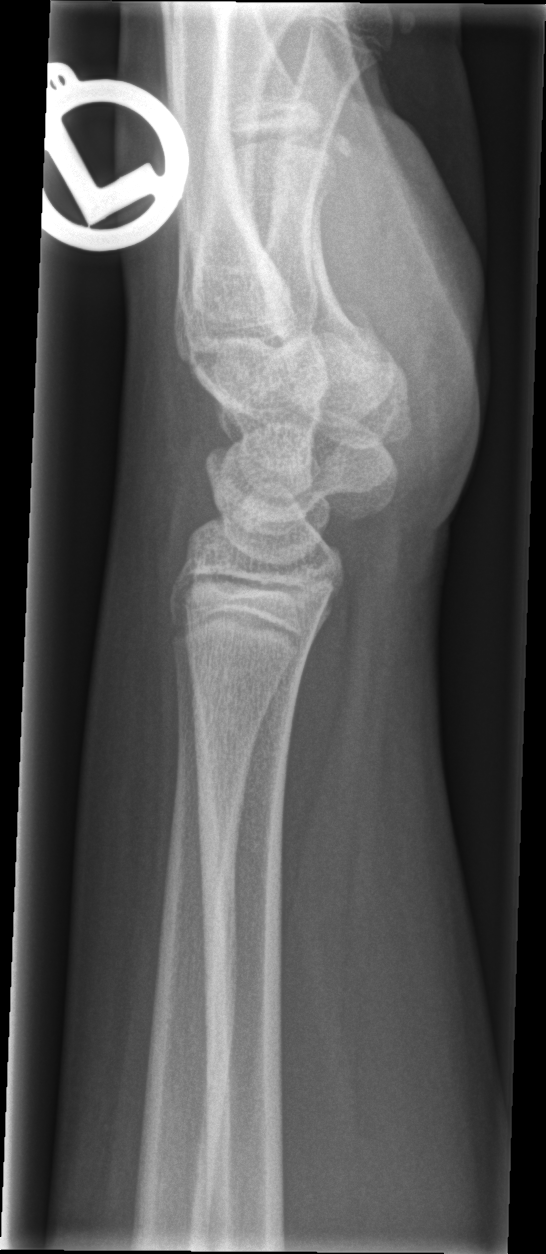
Lt wrist radiograph | lat view | pediatric patient (female, age 13.4) | 546 by 1254 pixels
No fracture labeled.